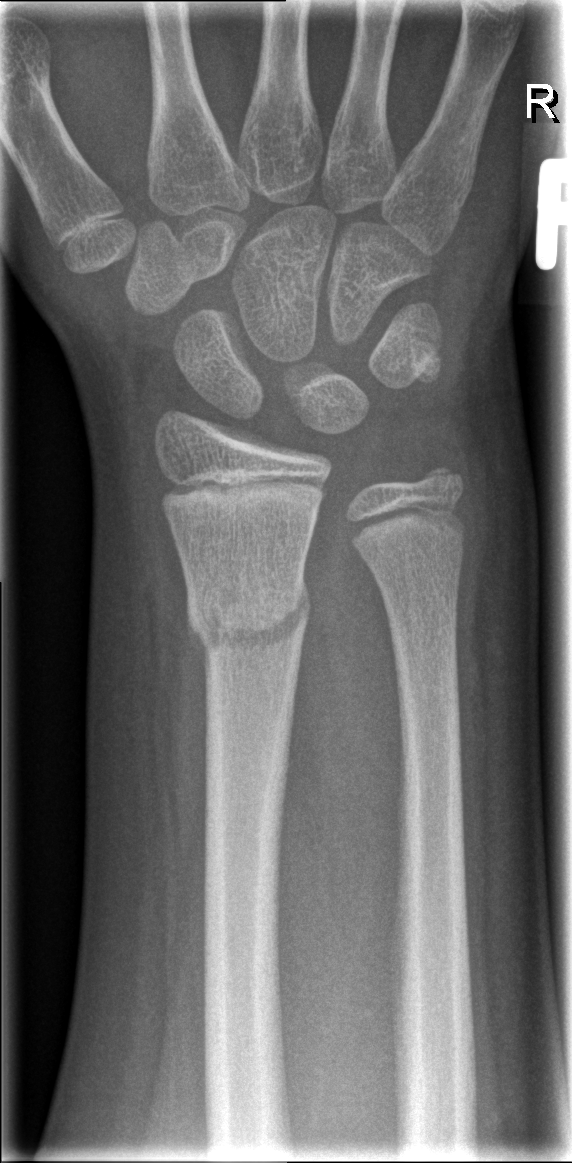
Rt wrist XR; PA; 9.3-year-old male —
AO code 23r-M/3.1; 23u-E/7.
Two Fx at (left=184, top=567, right=315, bottom=670) (left=412, top=447, right=467, bottom=511).